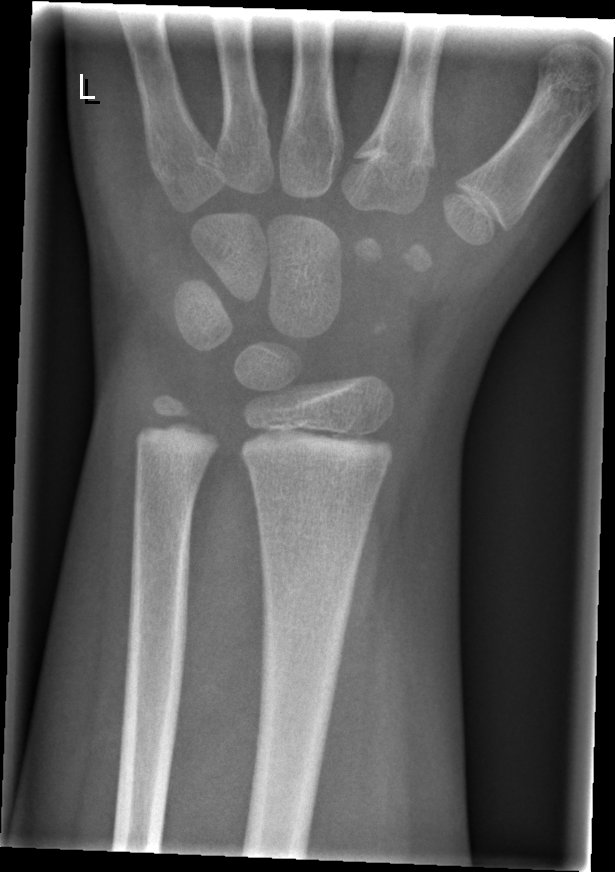 L wrist XR, AP view, presentation radiograph, 88.6 mm image width:
• No fracture labeled.